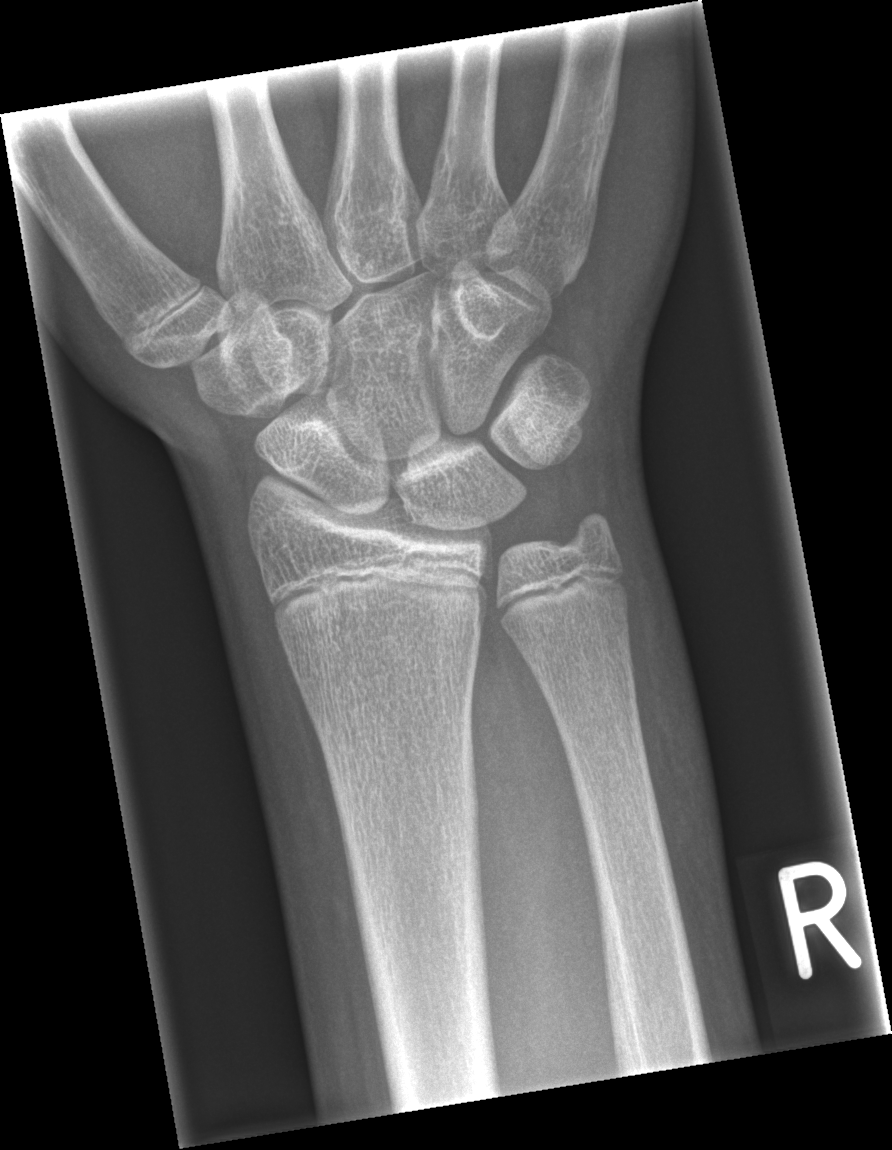 Frontal view; right wrist plain radiograph of the wrist; 15-year-old boy.
Q: Fracture present?
A: Fracture: none labeled